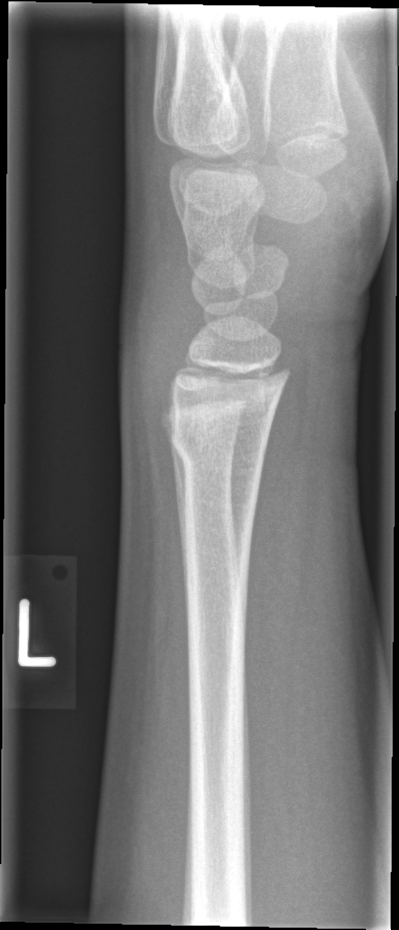
Left pediatric wrist radiograph; lateral projection; age 9.4 y, boy
FINDINGS — AO/OTA classification: 23r-M/2.1. One Fx at [x1=168, y1=412, x2=270, y2=476].